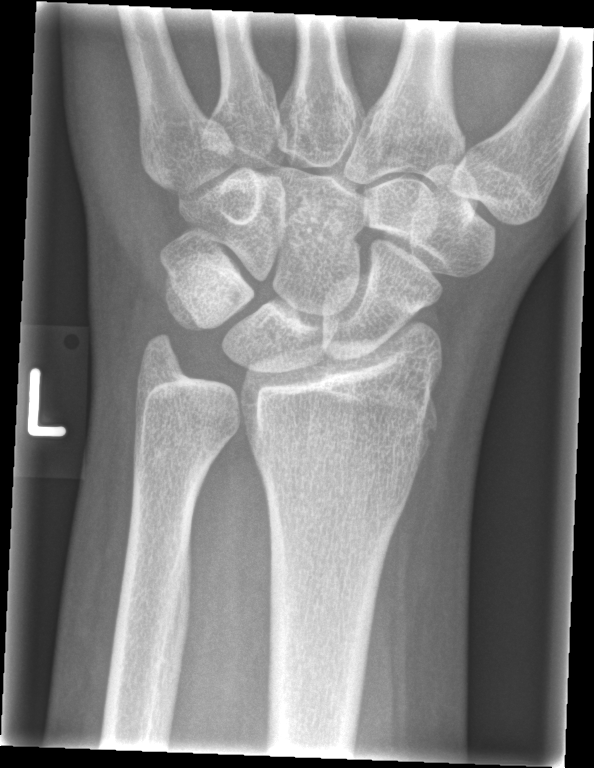
Left wrist X-ray, PA, girl, 17.3 yo, initial study.
- No fracture annotation.